Right wrist X-ray; lateral; 7.2-year-old male.
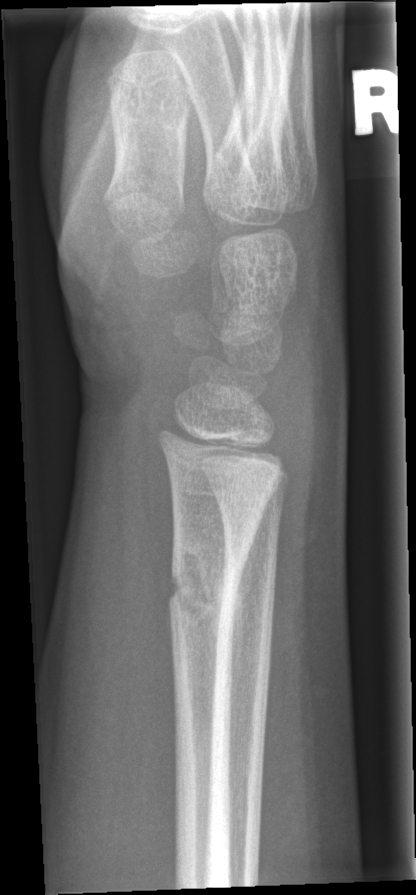 - Osteopenia.
- Bone fracture — <163,543>-<247,642>.
- Periosteal thickening — <229,492>-<271,713>.